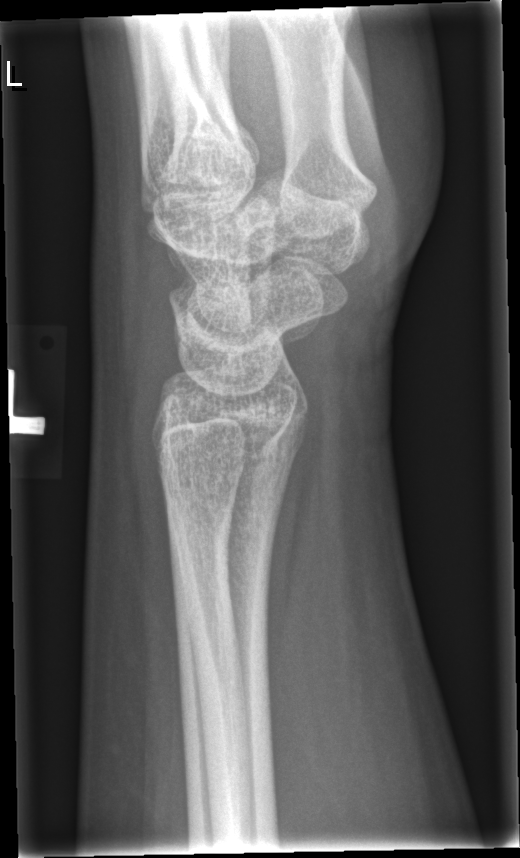
Left wrist radiograph; lat; presentation radiograph
No fracture bounding box.